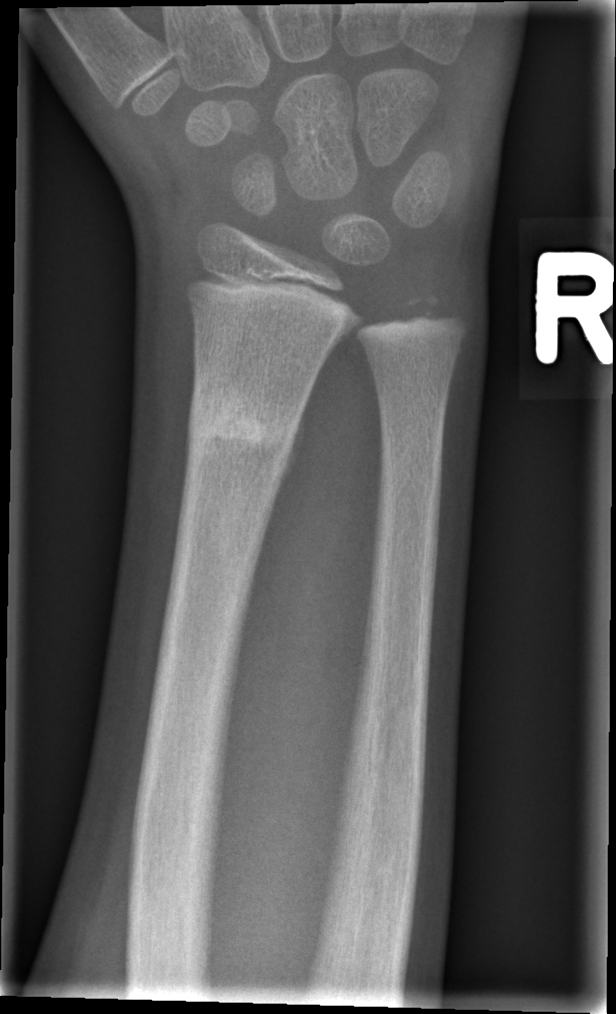

AP; right wrist plain film; age 7 y, male:
Bounding boxes in image-pixel xyxy. Bone fracture: bbox(185, 379, 301, 465). Osteopenia.